Lateral, L wrist X-ray, pediatric patient (boy, age 13.9), subsequent exam —
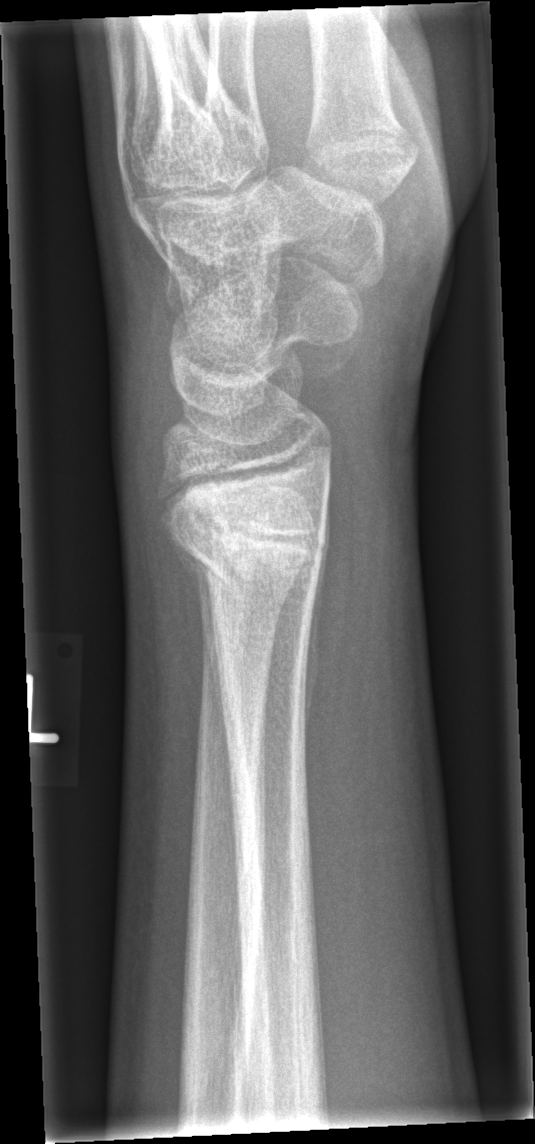 Findings: Osteopenia. Periosteal reaction — [162, 527, 230, 771]; [303, 460, 333, 754]. Bone fracture identified at [156, 492, 336, 604]. AO/OTA classification: 23r-M/2.1; 23u-E/7.